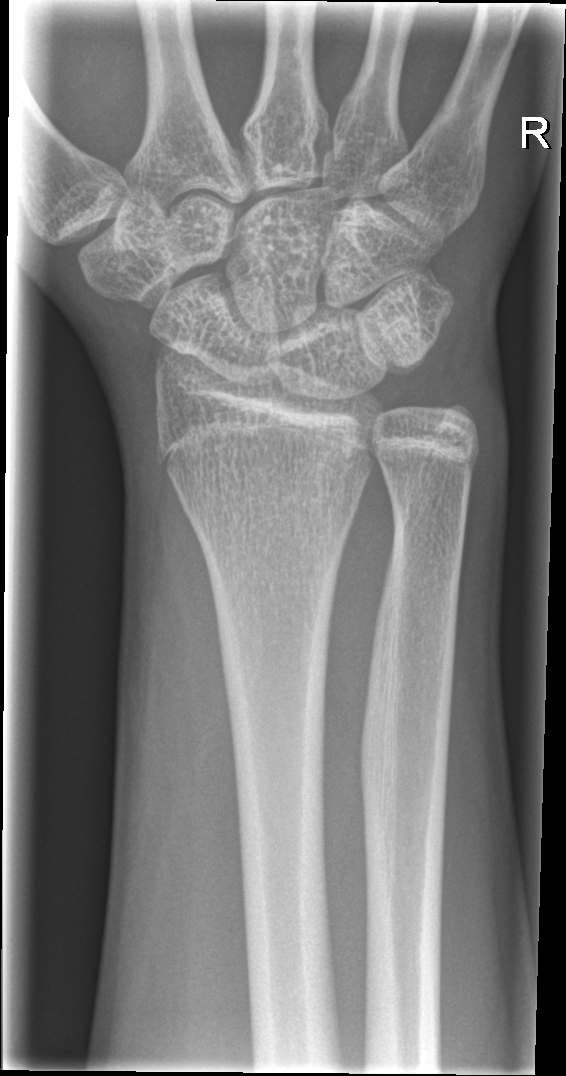
Posteroanterior | R wrist XR | 16.6-year-old girl | presentation radiograph | 81.5 mm image width:
fracture: none labeled